Left wrist radiograph; lat view; age 15 y, boy. 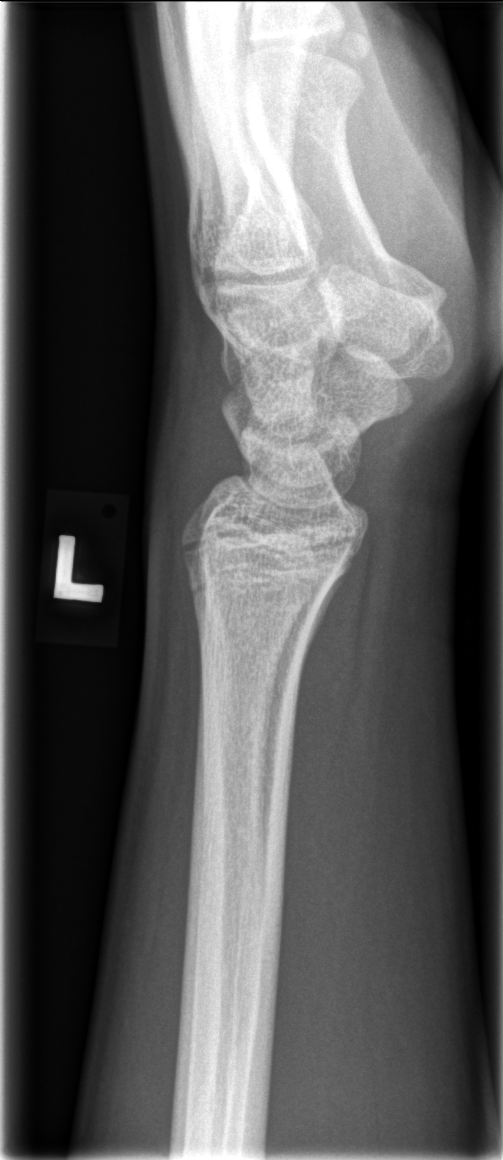

No fracture labeled.